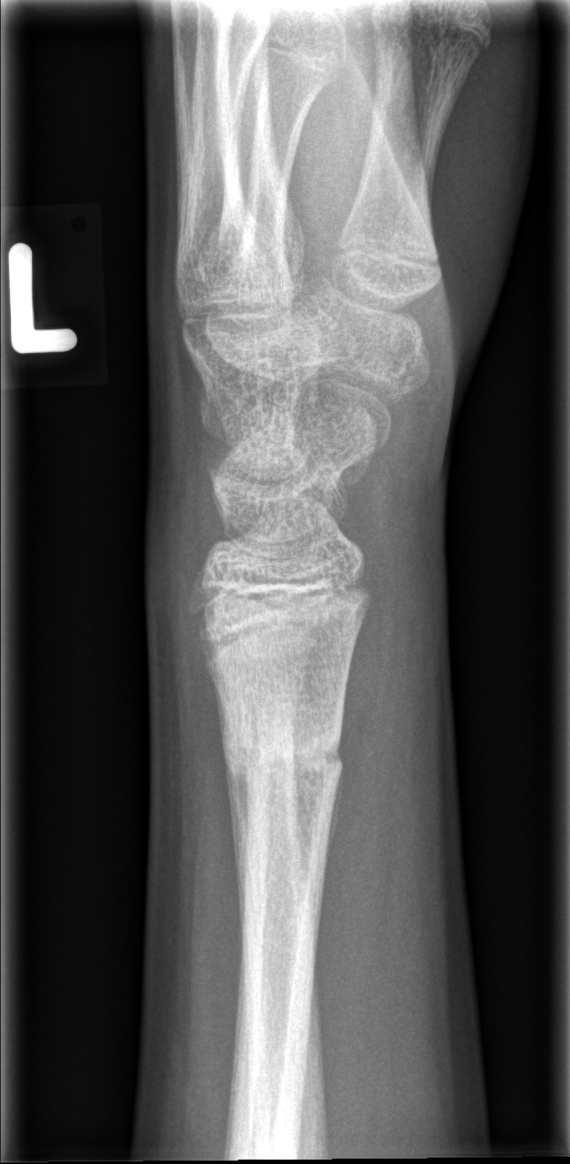 Lt wrist radiograph, lat projection, male, 13.6 yo —
- Decreased bone density (osteopenia).
- Fracture: (216, 717, 346, 801).
- AO/OTA classification: 23r-M/3.1; 23u-E/7.
- Periosteal reaction — (210, 672, 250, 972), (322, 765, 344, 887).